L pediatric wrist radiograph · lateral projection · 15.7y M · Siemens. 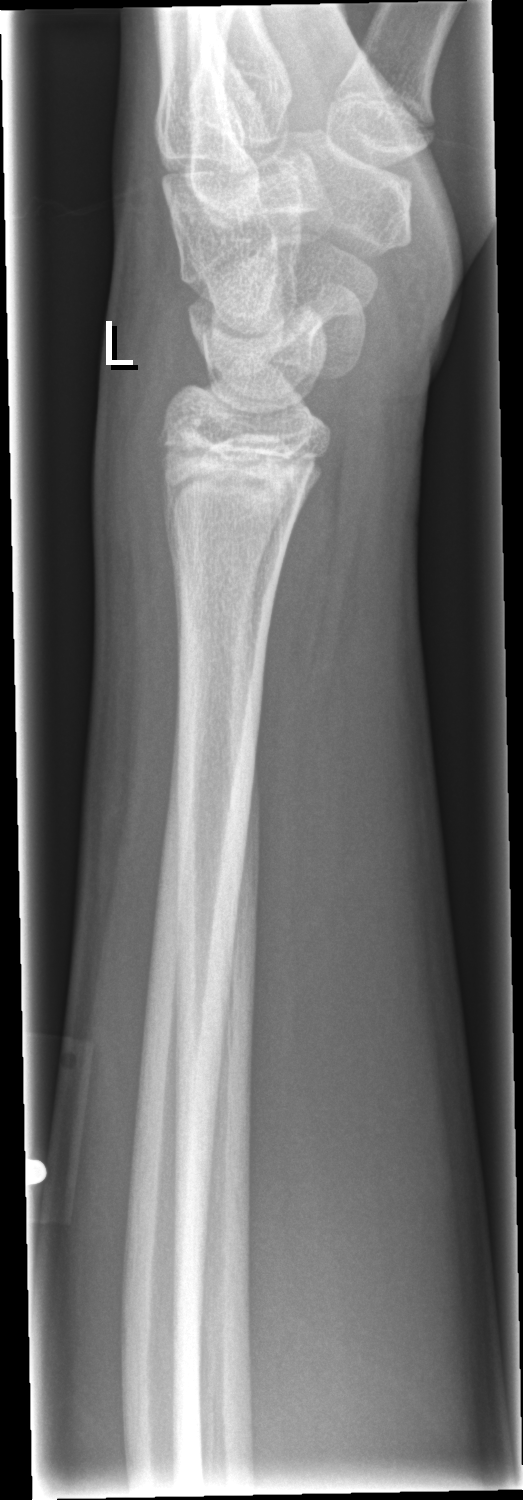
{"_coords": "boxes as x1,y1,x2,y2 (top-left / bottom-right, pixel units)", "softtissue": "bbox(90, 319, 196, 739)", "fracture": "present but not clearly seen in this view", "ao": "23u-E/7"}